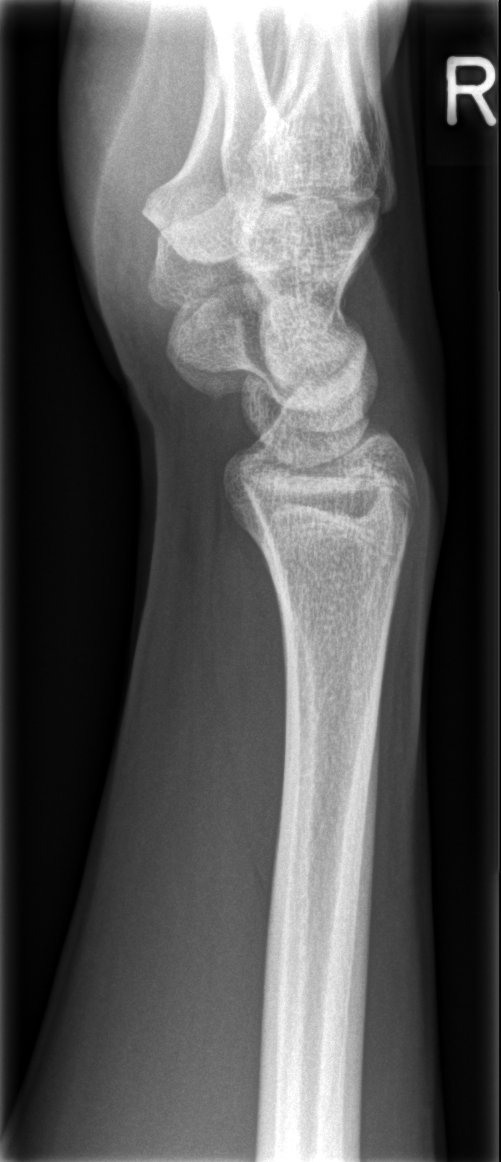
Lat view; right wrist radiograph; 17.6-year-old male; image size 501x1162 —
Fracture: none labeled.